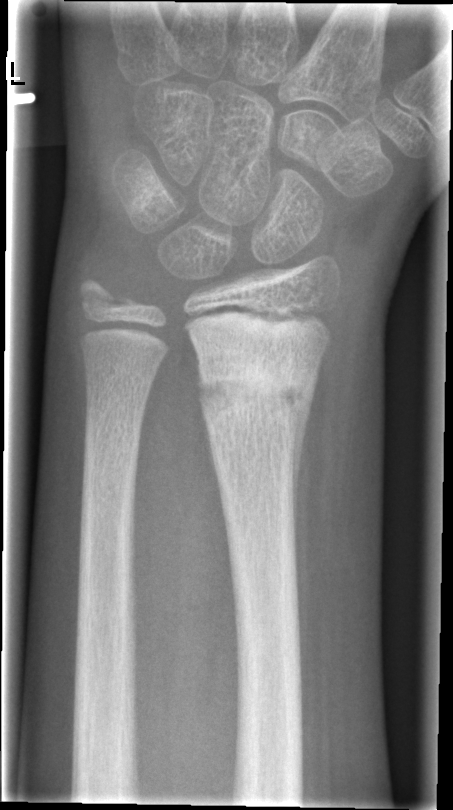

Lt wrist plain film · PA projection —
{"periostealreaction": "bbox(292, 428, 309, 717); bbox(291, 387, 316, 557)", "fracture": "2 @ bbox(194, 352, 320, 437); bbox(73, 270, 141, 319)", "ao": "23r-M/3.1; 23u-E/7"}